Lateral, left pediatric wrist radiograph, pediatric patient (male, age 10), image 58.8 mm wide
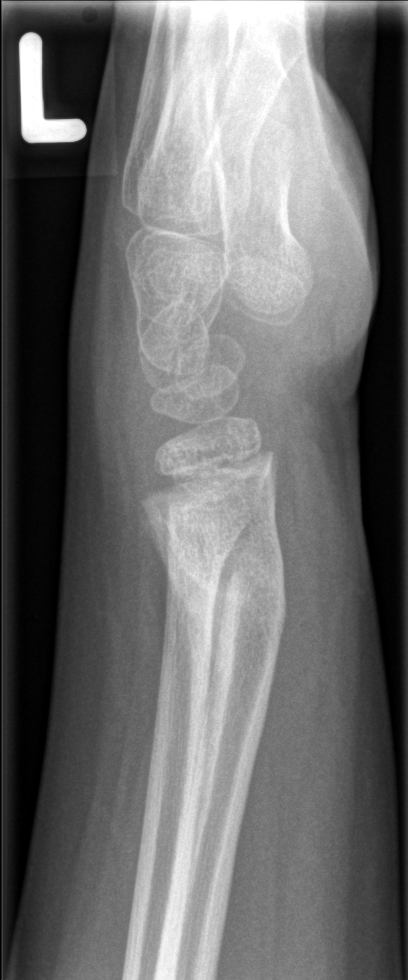

Bounding boxes in image-pixel xyxy. Periosteal thickening: 140,517,234,858. Fracture: 152,512,296,697. AO/OTA classification: 23-M/3.1.